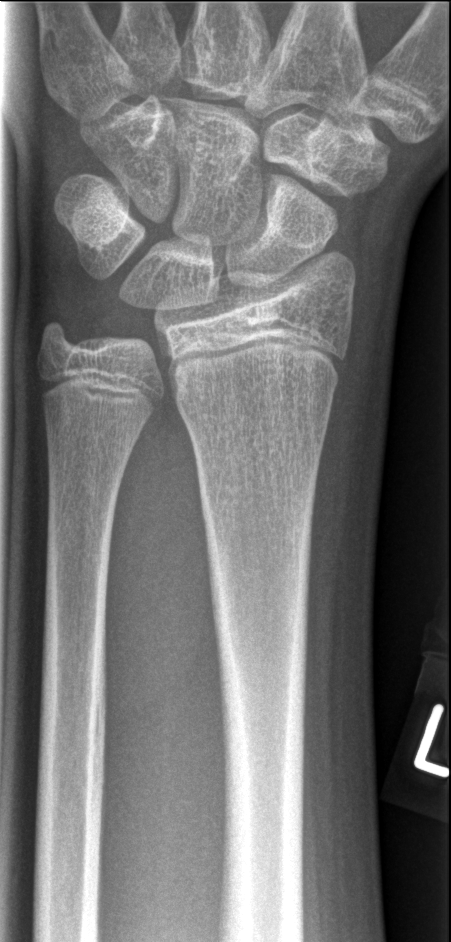

Posteroanterior view · Lt wrist X-ray · detector: Siemens.
Q: Locate any fractures.
A: No fracture annotation